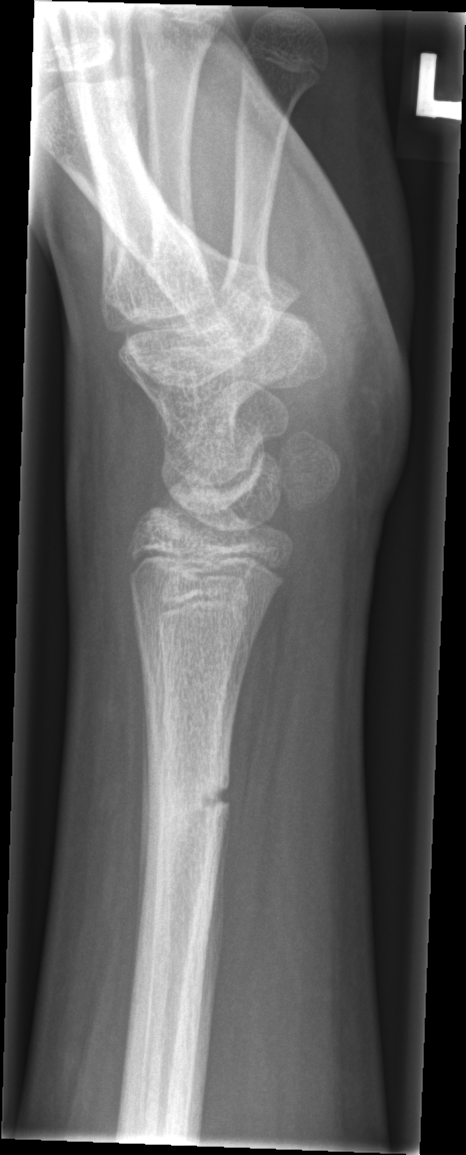 L wrist XR | lat view | detector: Siemens
Bounding boxes in image-pixel xyxy. Fx — 138,761,239,847.